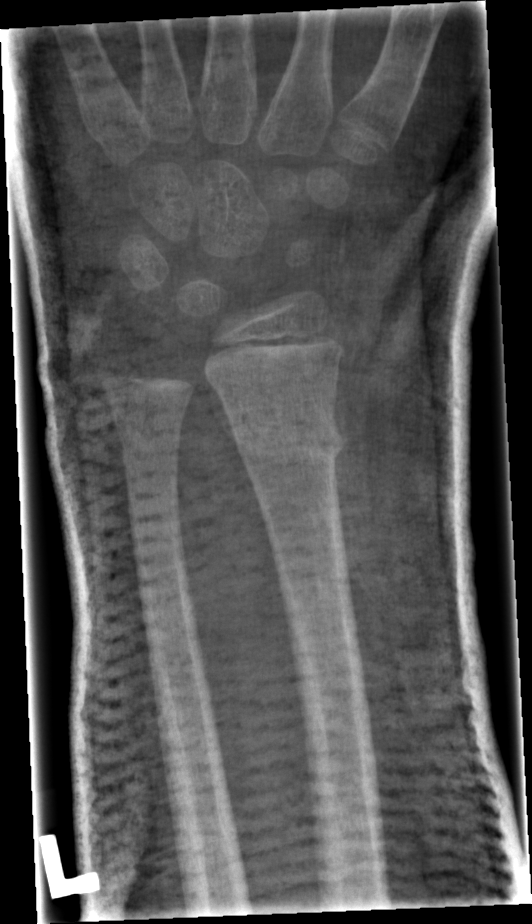

Lt wrist X-ray | PA projection | follow-up | cast present
  # boxes as x1,y1,x2,y2 (top-left / bottom-right, pixel units)
  ao: 23-M/2.1
  fracture: [x1=232, y1=411, x2=346, y2=469] [x1=115, y1=416, x2=185, y2=459]